PA/AP | R wrist plain film
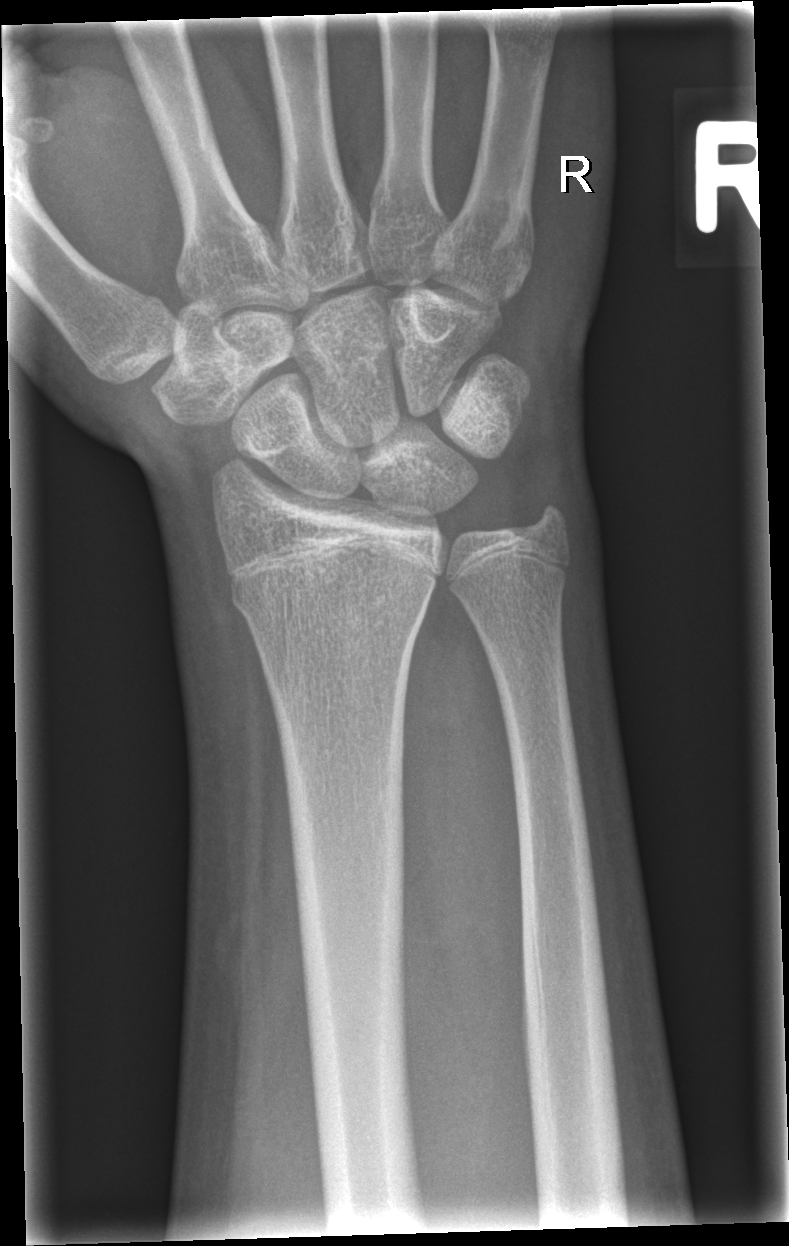

Fx = 1 @ [226, 556, 440, 622]